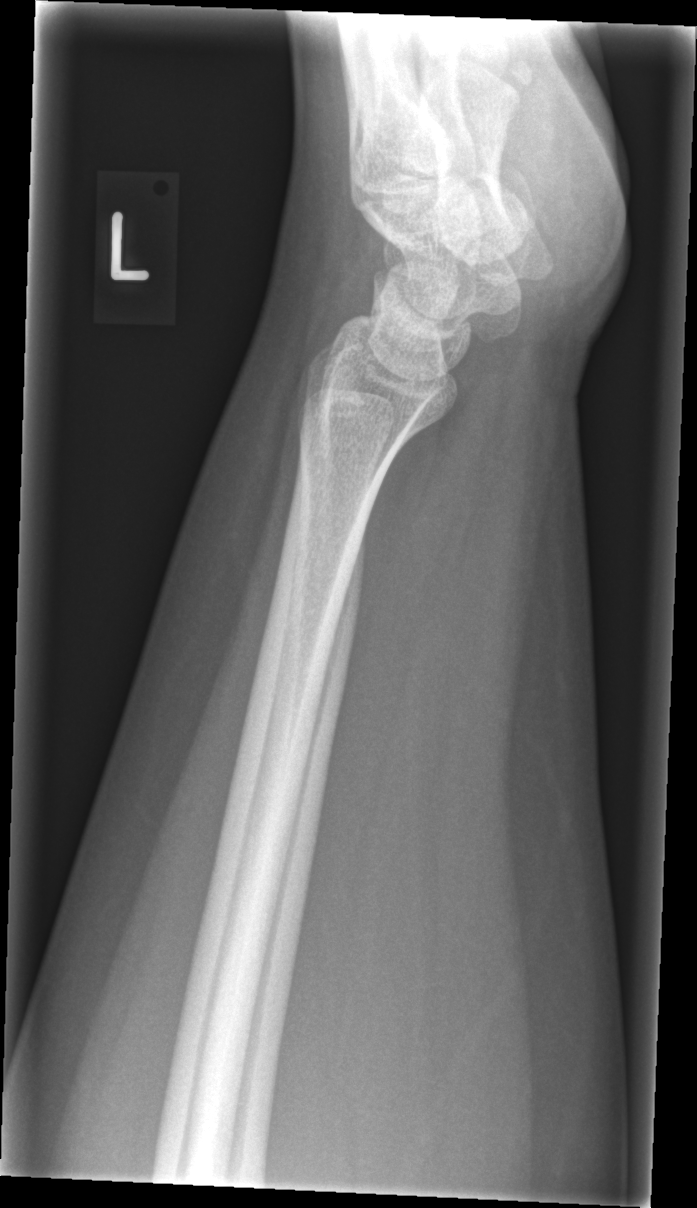

Lt wrist XR | lat view | detector: Siemens —
No fracture annotation.